R wrist plain film; lateral; presentation radiograph; 75.3 mm image width —
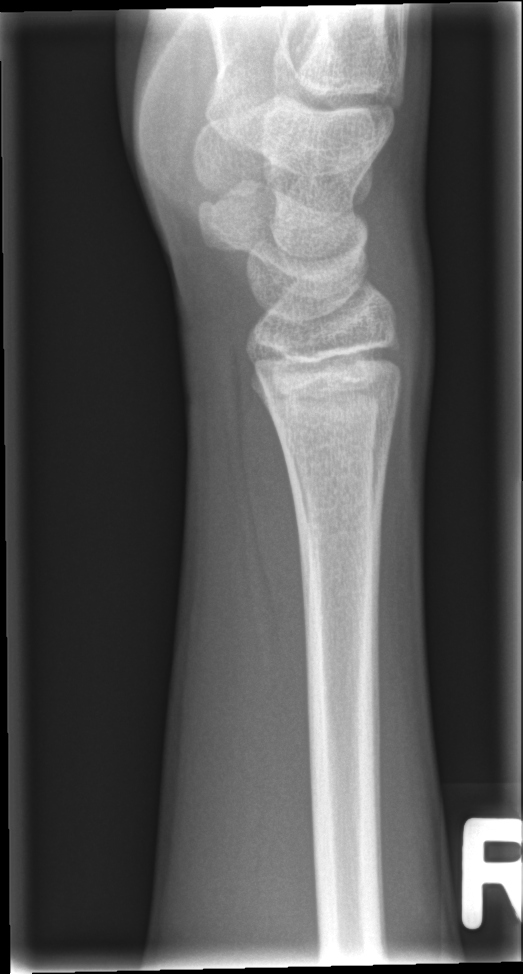 Bone fracture: none labeled